Lat · left wrist XR:
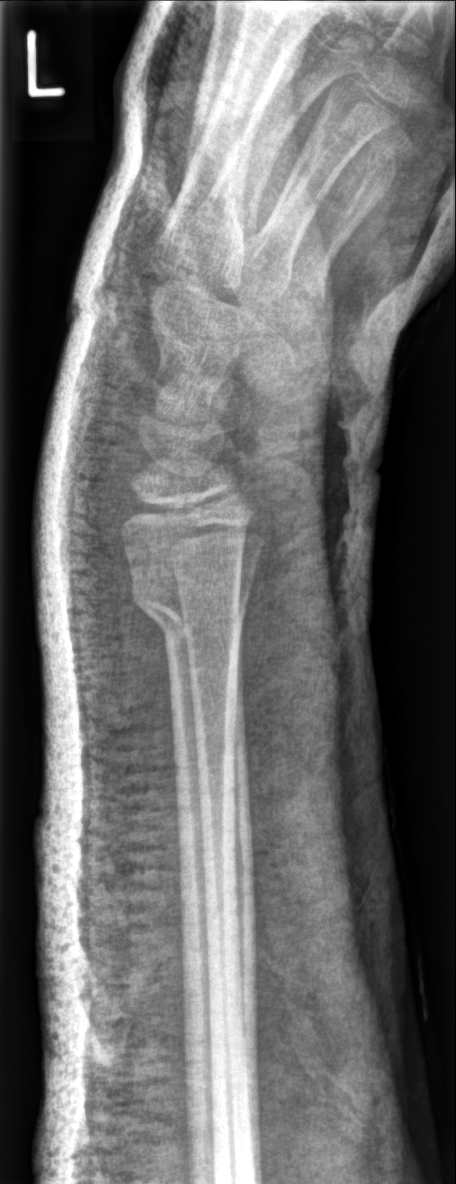 Q: AO code?
A: AO/OTA classification: 23r-M/3.1
Q: Fracture present?
A: One Fx at <129,580>-<247,642>